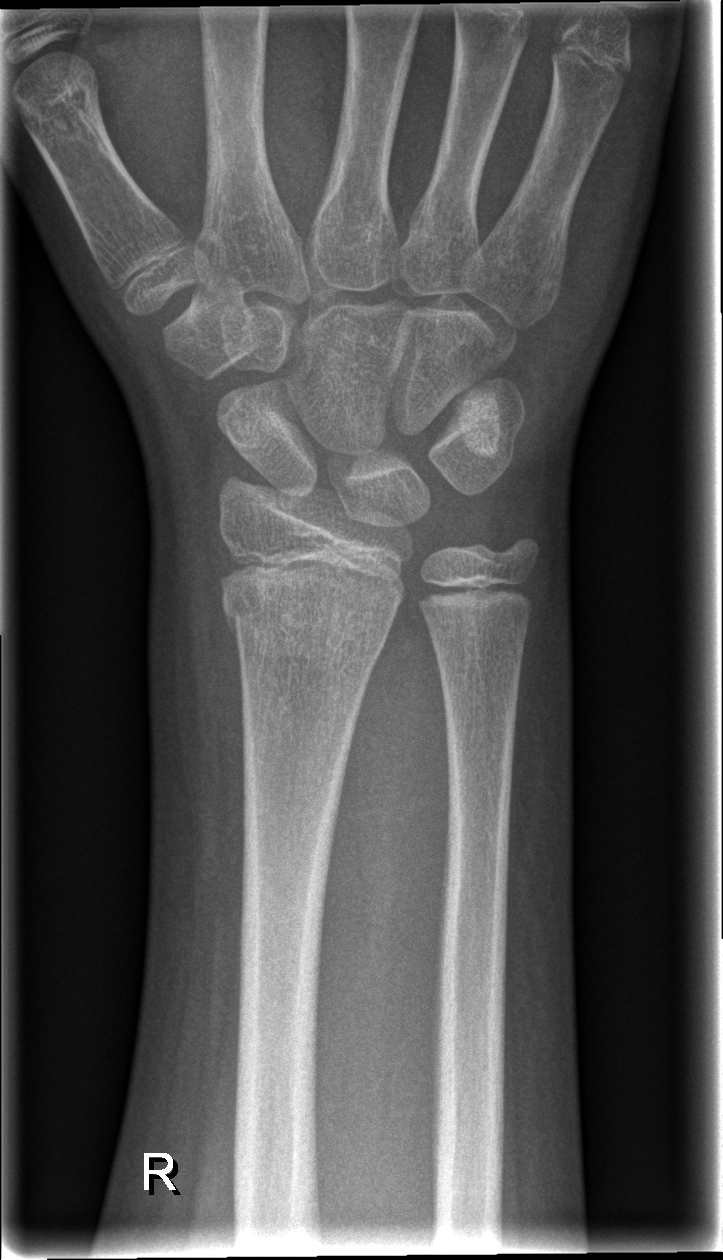

Right wrist radiograph; posteroanterior projection; detector: Siemens
Fracture identified at (221, 587, 395, 659).